Right wrist radiograph, lateral projection, subsequent exam, 69.1 mm image width, image size 480x1136 — 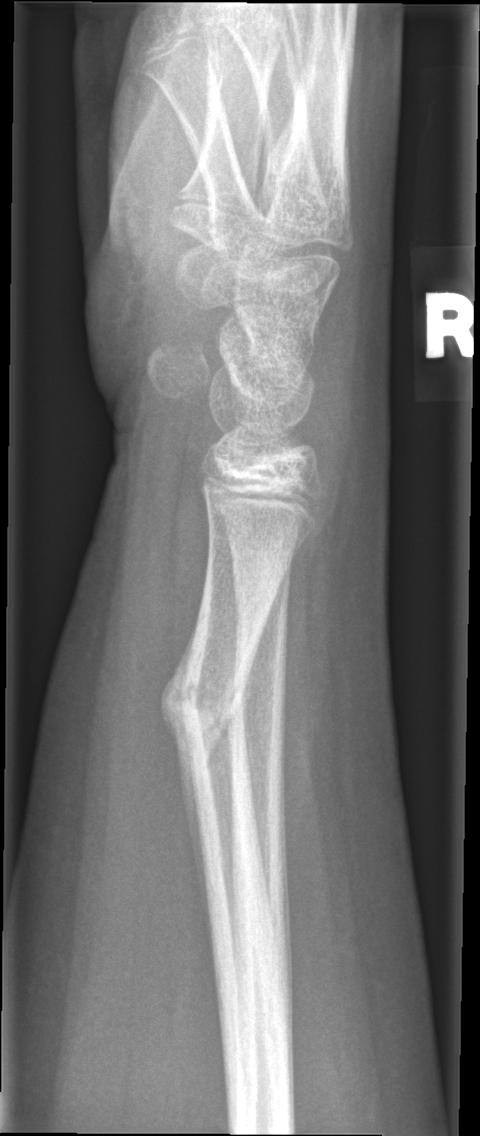

Boxes as x1,y1,x2,y2 (top-left / bottom-right, pixel units).
One periosteal new bone at 159 620 217 965.
Osteopenia.
AO/OTA classification: 23-M/3.1.
Fracture — 176 645 252 745.